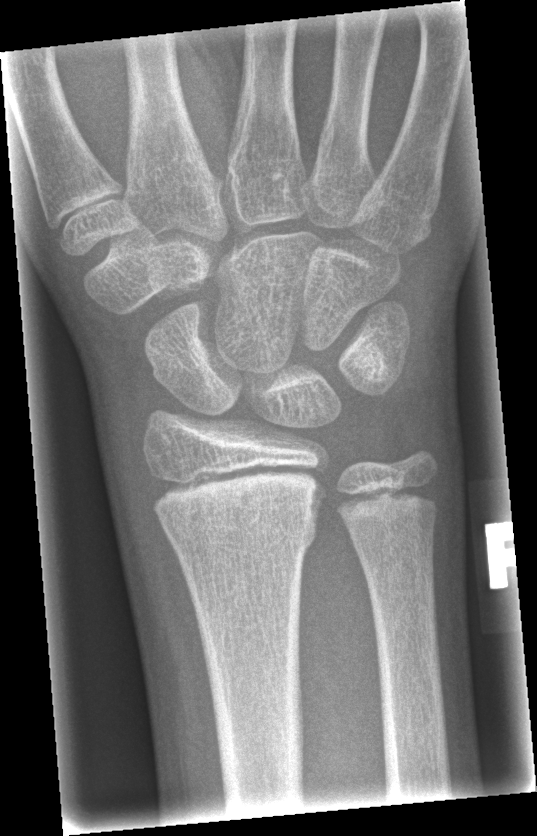

Posteroanterior; right wrist pediatric wrist radiograph; index exam:
Fracture — (160, 505, 319, 554). AO code 23r-M/2.1.